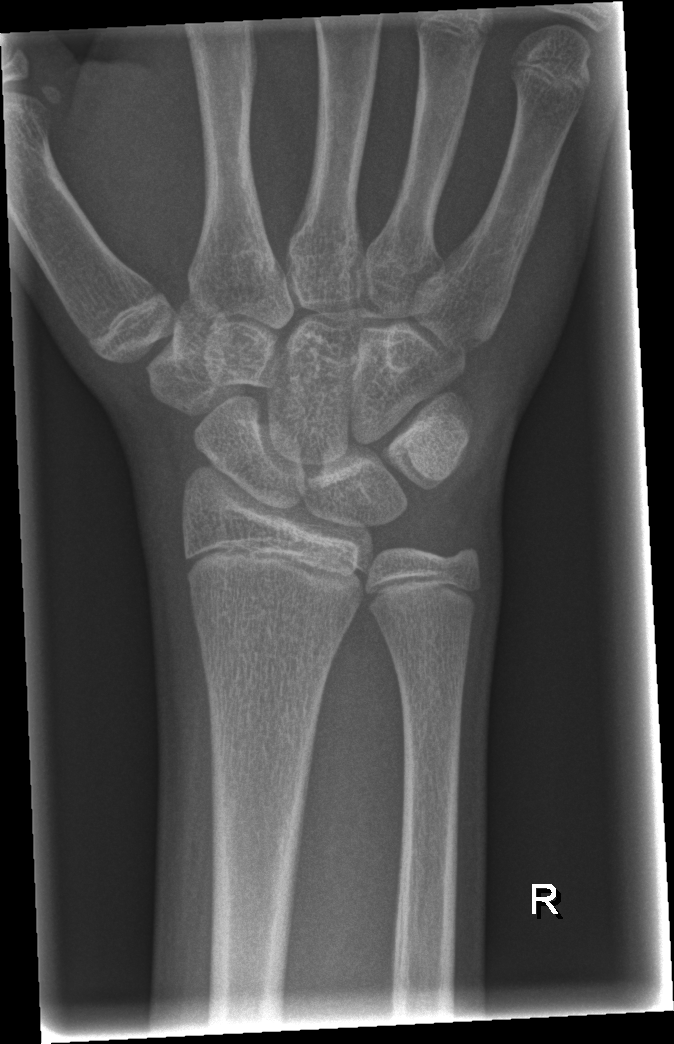

AP, right wrist XR, pediatric patient (girl, age 13.5):
* Fracture: none labeled.